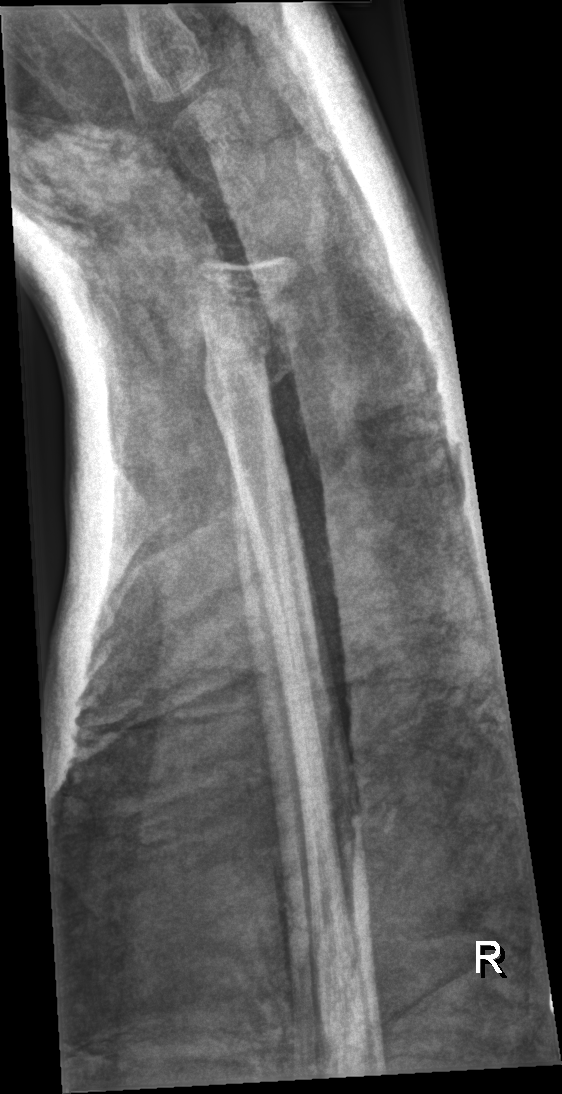

Rt wrist plain film · lat · pediatric patient (girl, age 6.6) · 562 by 1094 pixels:
* Pixel coordinates, top-left origin, xyxy.
* Fracture — (left=195, top=324, right=281, bottom=400).